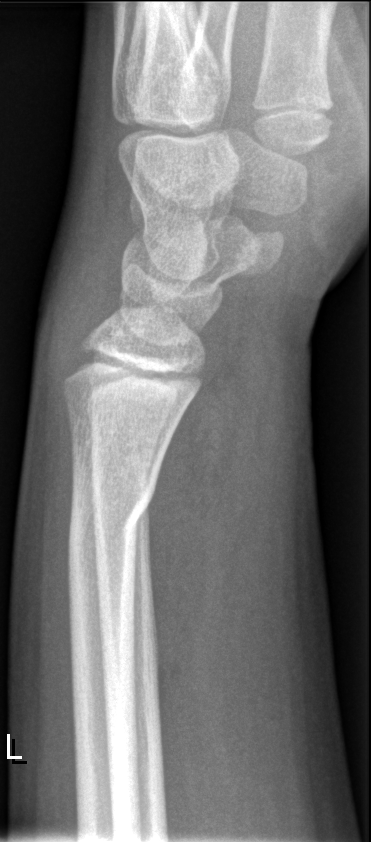 Left wrist X-ray · lat view · initial study.
FINDINGS — (bounding boxes in image-pixel xyxy) Fx identified at <62,478>-<166,574>. AO/OTA classification: 23r-M/2.1. Positive pronator fat-pad sign: <145,329>-<250,719>.